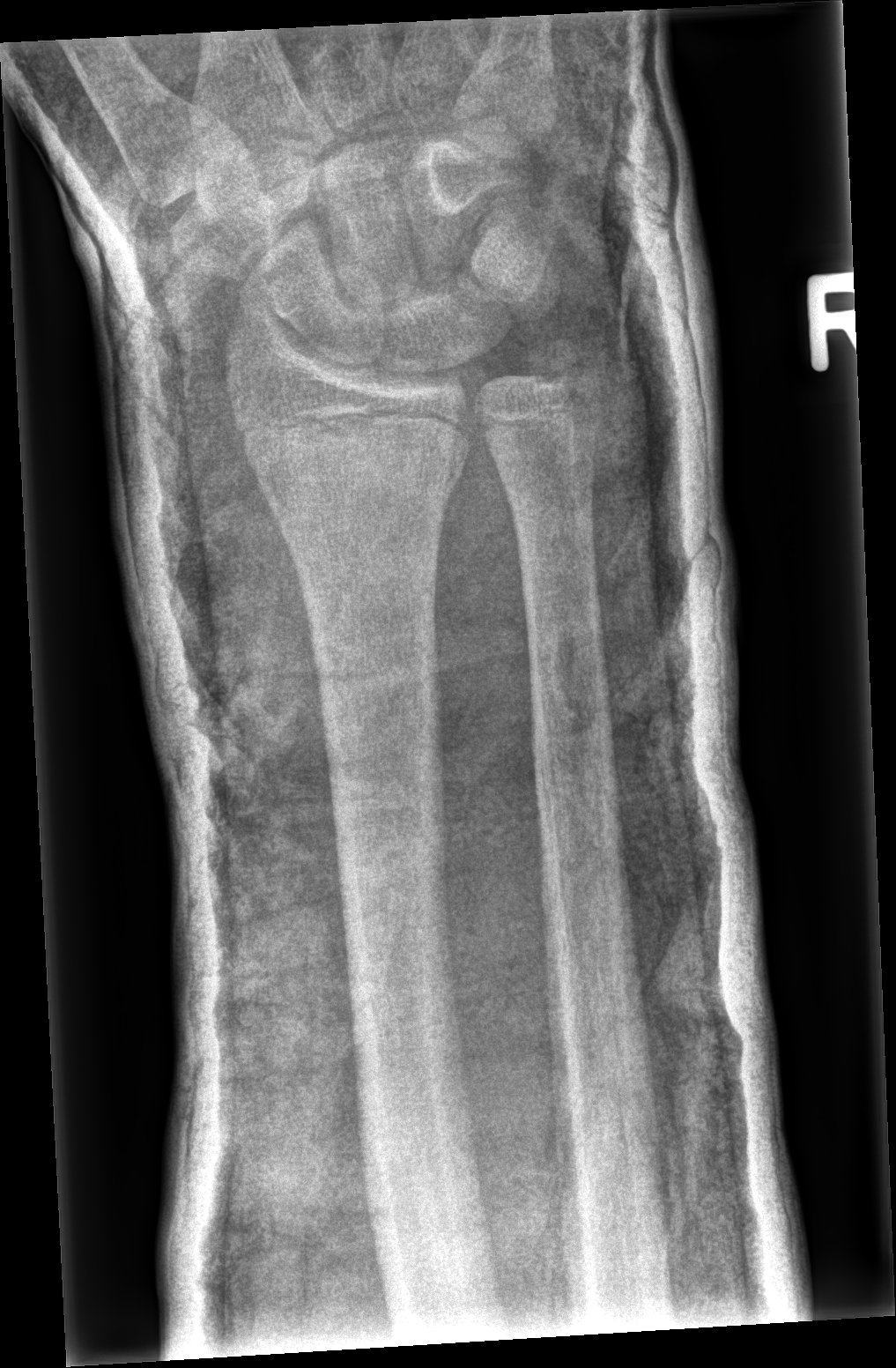

Posteroanterior view; right wrist XR; in cast
(boxes as x1,y1,x2,y2 (top-left / bottom-right, pixel units))
Q: Any fracture seen?
A: One bone fracture at 539,336,603,398